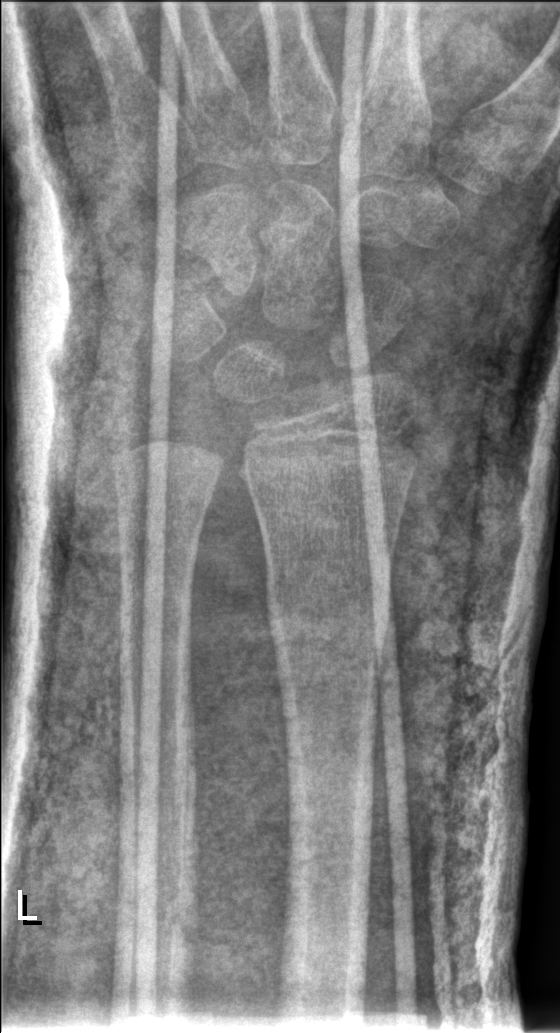
PA projection | left wrist X-ray | in cast:
Bounding boxes in image-pixel xyxy.
Bone fracture identified at [x1=267, y1=569, x2=391, y2=679]; [x1=112, y1=867, x2=201, y2=984].
AO/OTA classification: 23r-M/2.1; 22u-D/2.1.